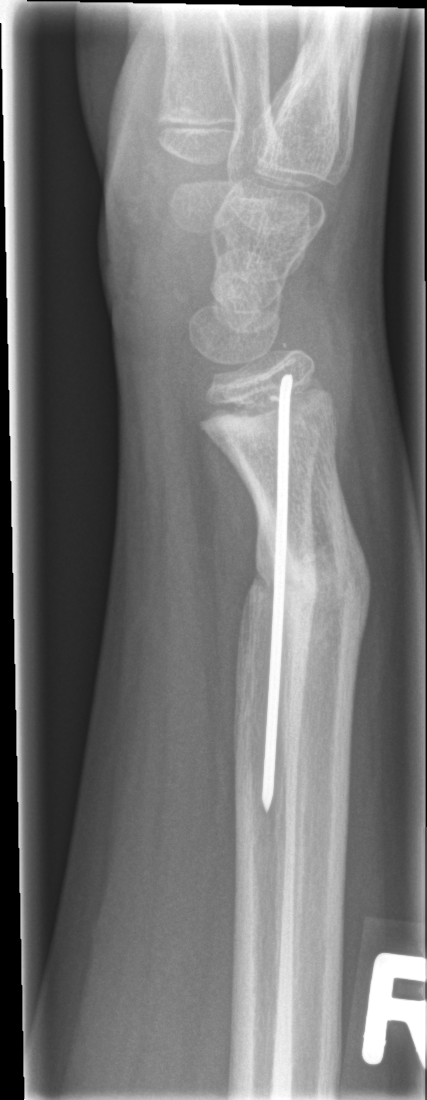
Lat projection | right wrist XR | 12.6y M | follow-up study —
Findings: Metallic implant — 258,368,298,822. Periosteal thickening — 338,479,372,704; 254,501,274,591. One Fx at 247,523,376,644. Osteopenic.